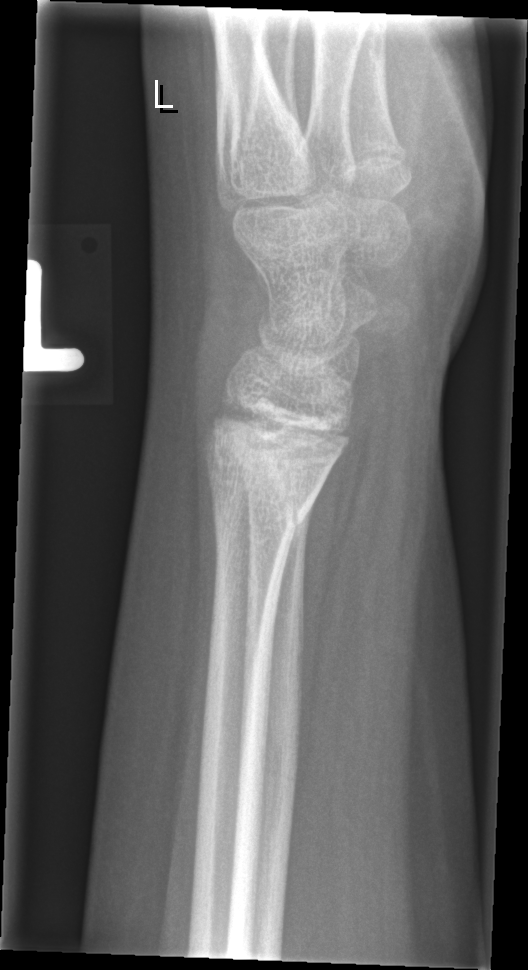

Left wrist plain film; lat; follow-up study.
Findings: AO/OTA classification: 23r-M/3.1. Fracture: [202, 428, 330, 542].